Lt wrist XR | lateral projection | presentation radiograph | image size 495x1250 — 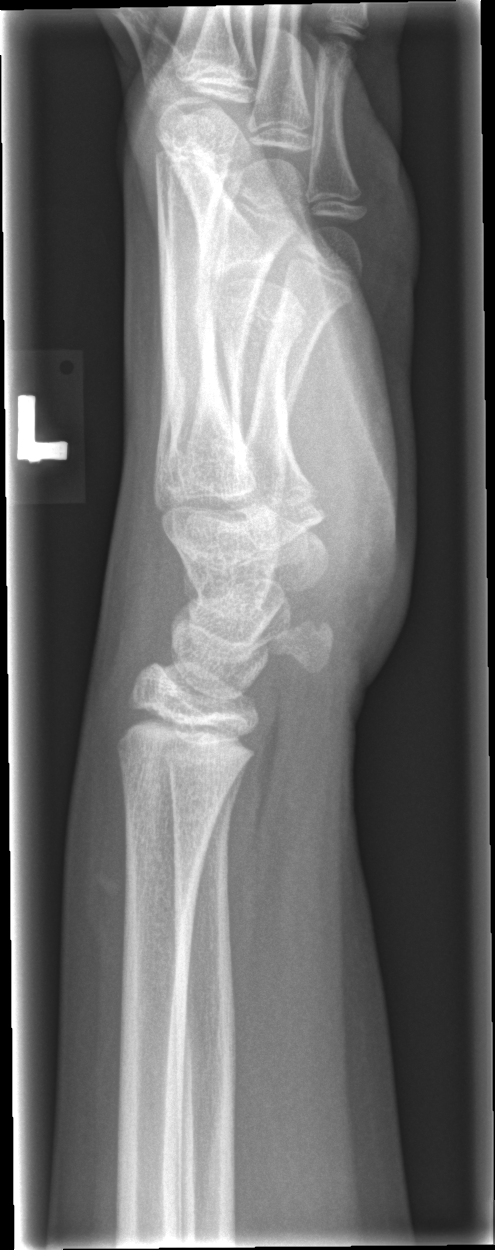

• No fracture annotation.